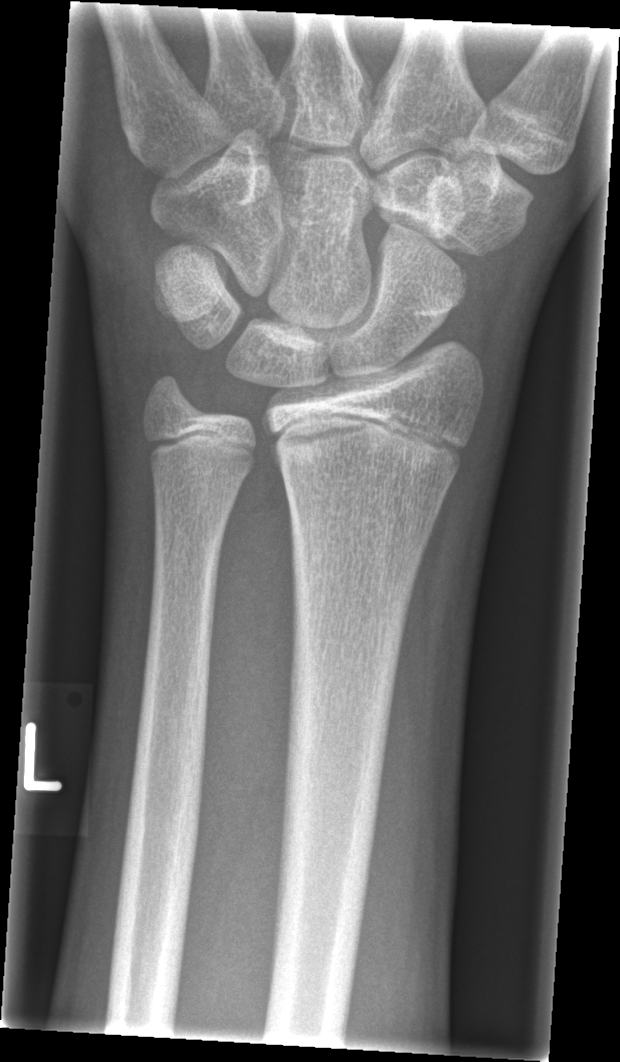

Lt wrist X-ray; AP; pediatric patient (male, age 15.8); 620 by 1062 pixels:
Fx = none labeled